Lateral view, L wrist XR, cast in situ, Siemens, image size 1024x1176.

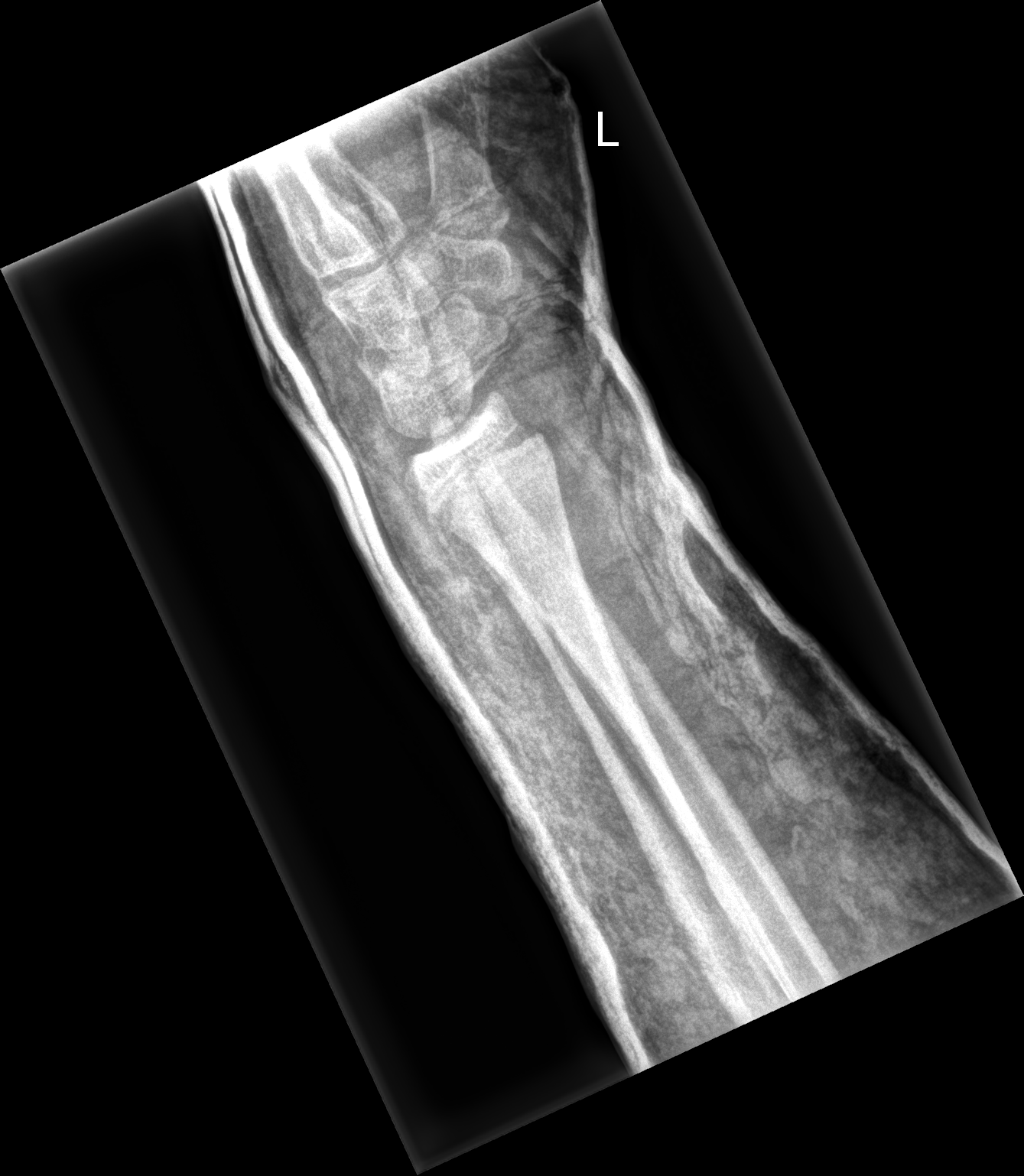

AO/OTA = 23r-E/2.1; 23u-M/2.1
Fracture = 1 @ 418,416,556,542